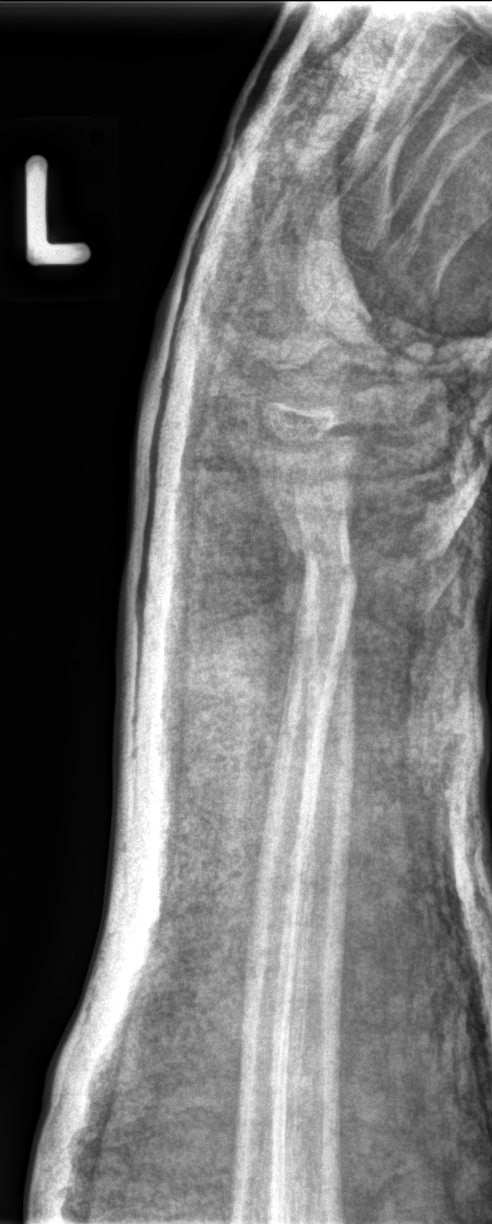
Lat projection · L wrist X-ray · age 5.7 y, female
{"fracture": "(left=283, top=520, right=358, bottom=594)", "ao": "23-M/3.1"}